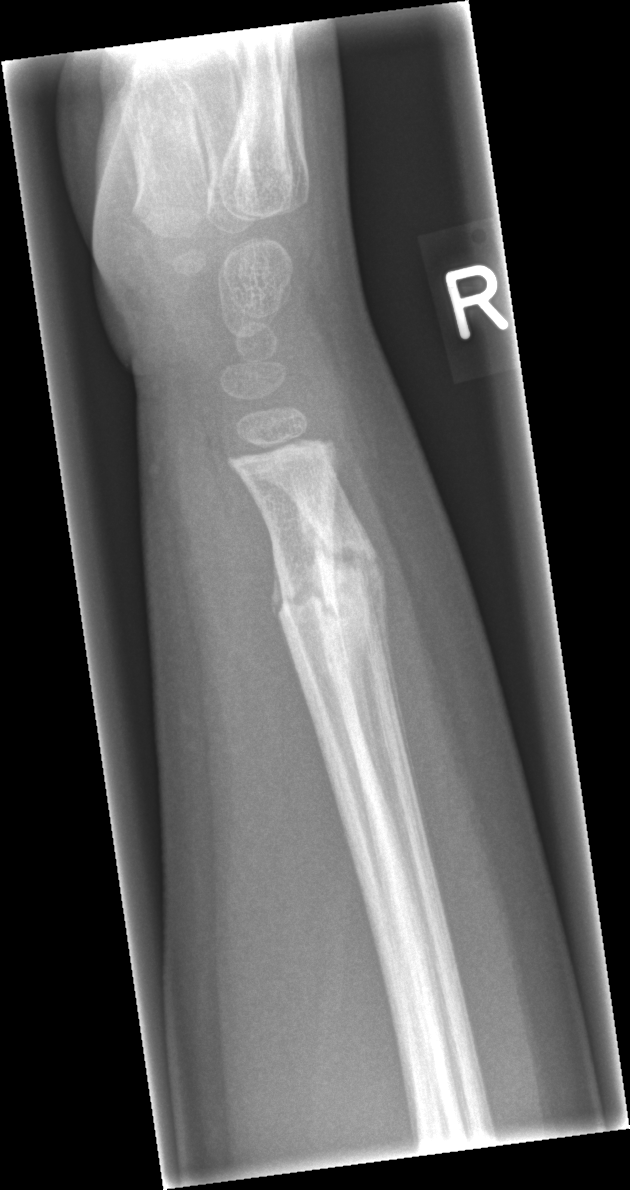

R wrist plain film, lat view, image size 630x1190:
(coordinates are [x1, y1, x2, y2] in image pixels)
AO/OTA = 23-M/3.1
periosteal reaction = 3 @ (left=350, top=513, right=458, bottom=968); (left=325, top=506, right=391, bottom=808); (left=271, top=538, right=287, bottom=620)
Fx = (left=267, top=536, right=385, bottom=634)
osteopenia = present